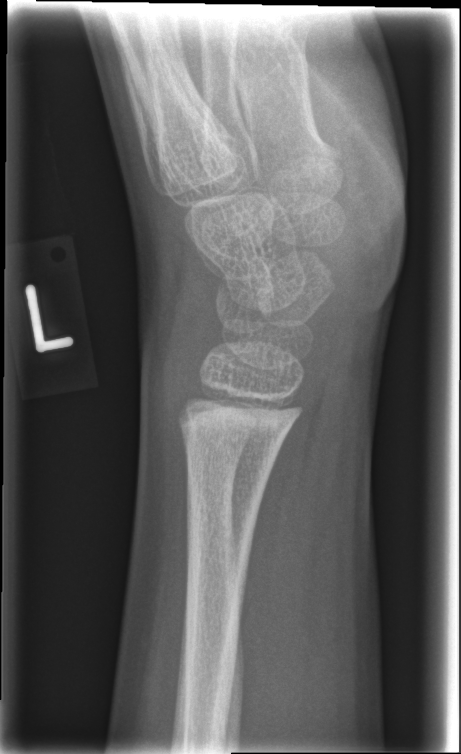 Lateral view · L wrist X-ray · pediatric patient (male, age 8.7).
  fracture: none labeled